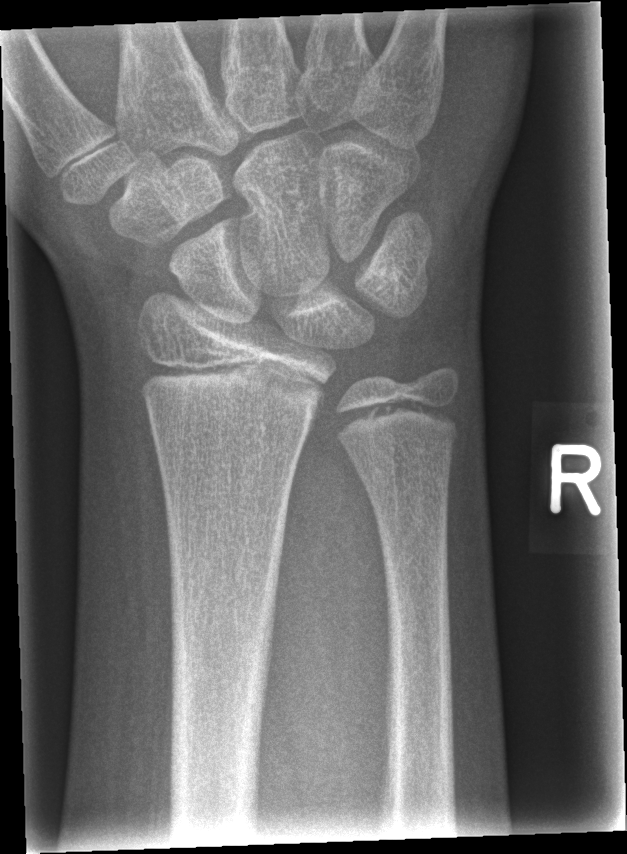

Right wrist X-ray; posteroanterior projection; presentation radiograph; detector: Siemens; 90.3 mm image width.
Fx = present but not clearly seen in this view
AO classification = 23r-M/2.1